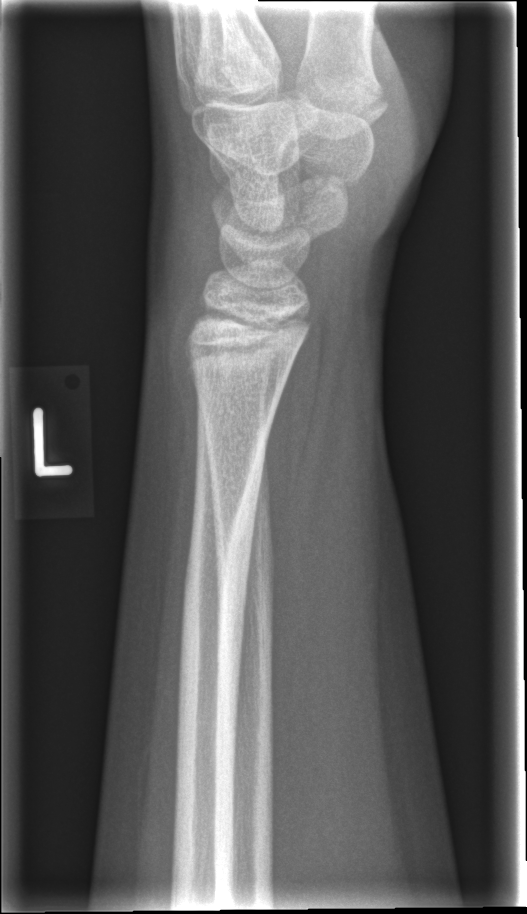 L pediatric wrist radiograph, lat projection, female, 9.7 yo, detector: Siemens, image size 527x914:
Bone fracture = none labeled